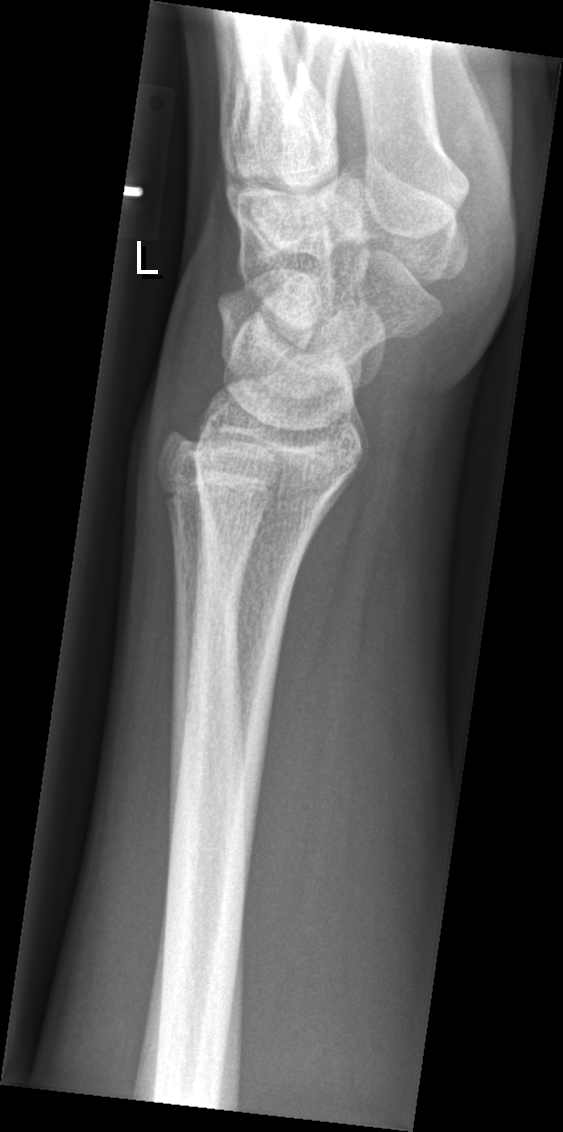
Lt wrist XR · lat projection · 563 x 1132 px:
No Fx annotated.